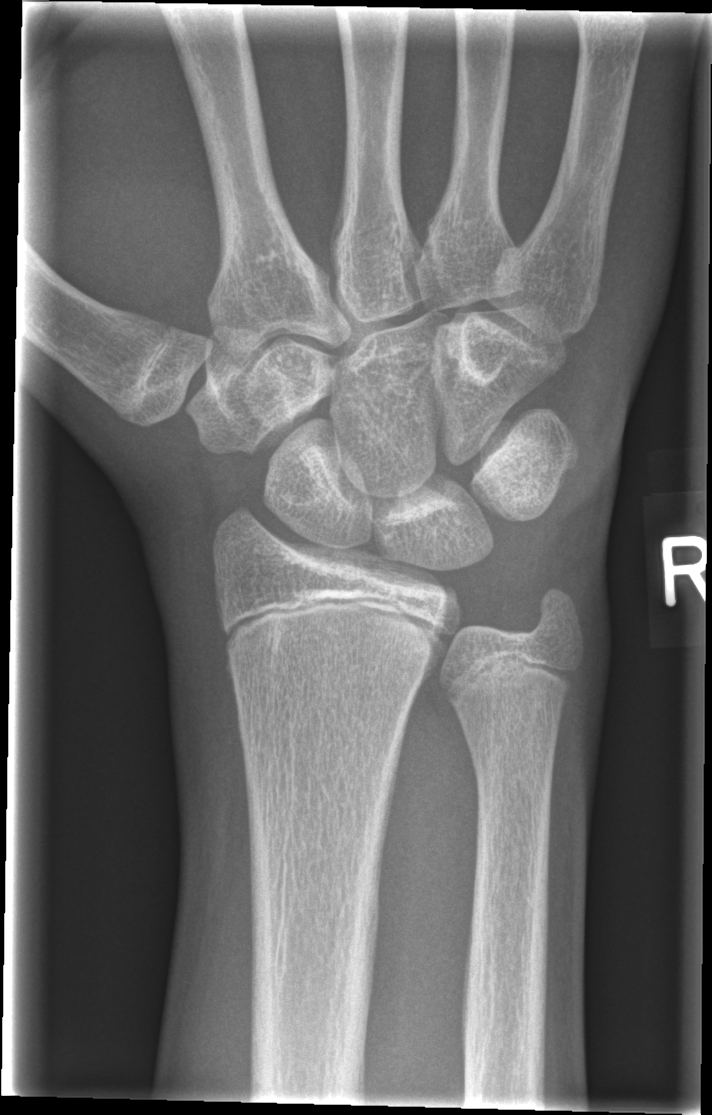
Frontal projection · R wrist radiograph · age 16.5 y, boy:
Q: Any fracture seen?
A: No fracture bounding box